Posteroanterior view, Rt wrist X-ray, pediatric patient (male, age 14.8), image width 84.4 mm:
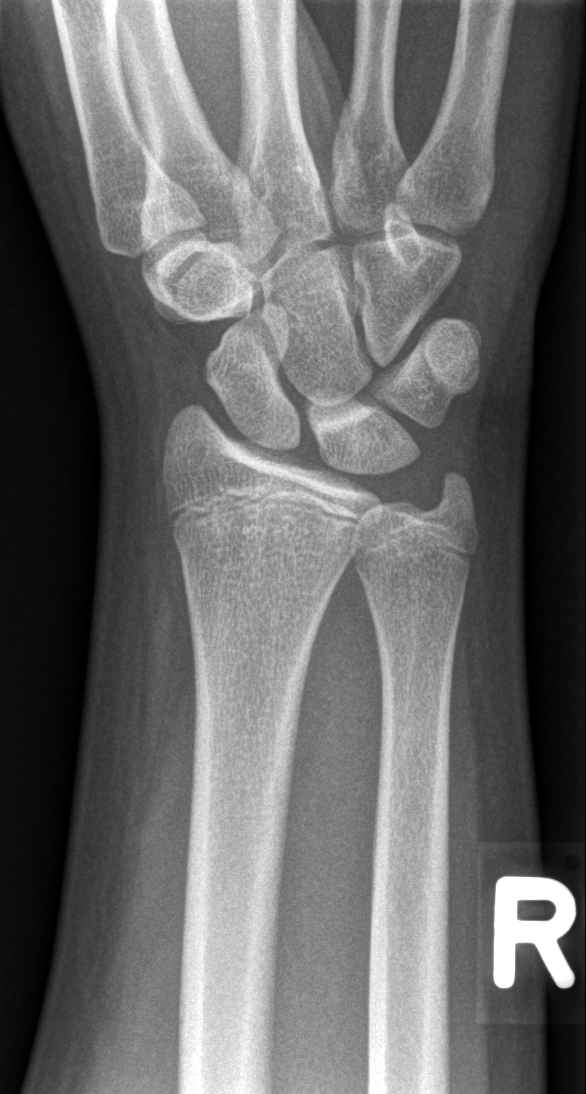

Findings: No fracture bounding box.